Posteroanterior projection; right plain radiograph of the wrist; presentation radiograph; image 91.2 mm wide; 633x916.

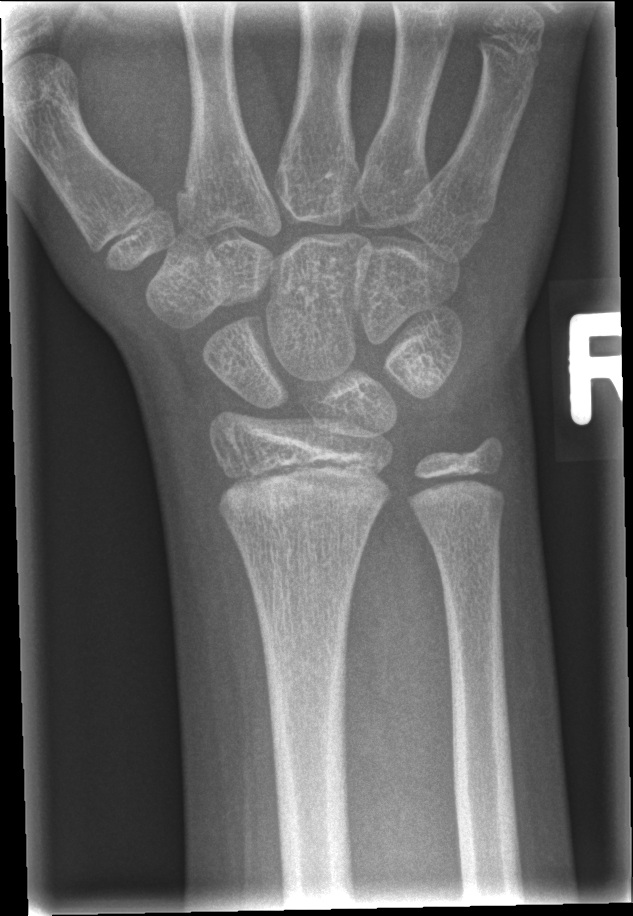
  fracture: present but not clearly seen in this view
  ao: 23r-M/2.1